Lat projection; Rt wrist radiograph; age 8.4 y, boy; 514x1144.
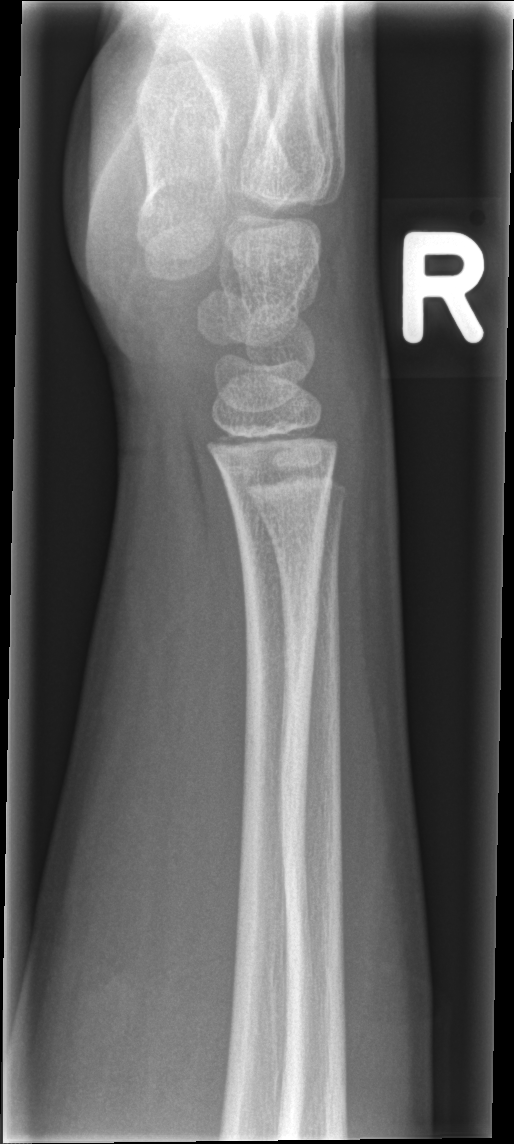
Bone fracture = none labeled